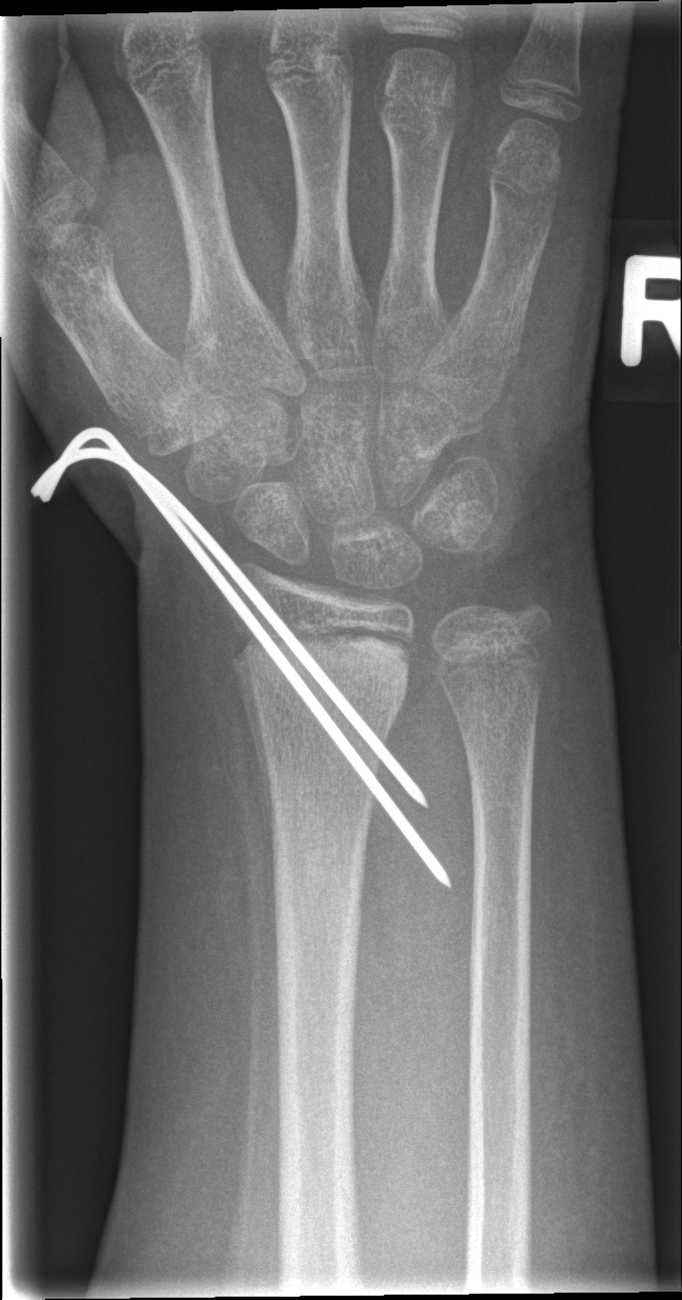
Rt wrist plain film, AP projection.
periosteal reaction: 1 @ (left=231, top=650, right=281, bottom=893)
metallic implant: 1 @ (left=31, top=429, right=450, bottom=887)
Fx: (left=226, top=636, right=415, bottom=731)